R wrist XR, lat view, 13.4y M, 676 by 1202 pixels.

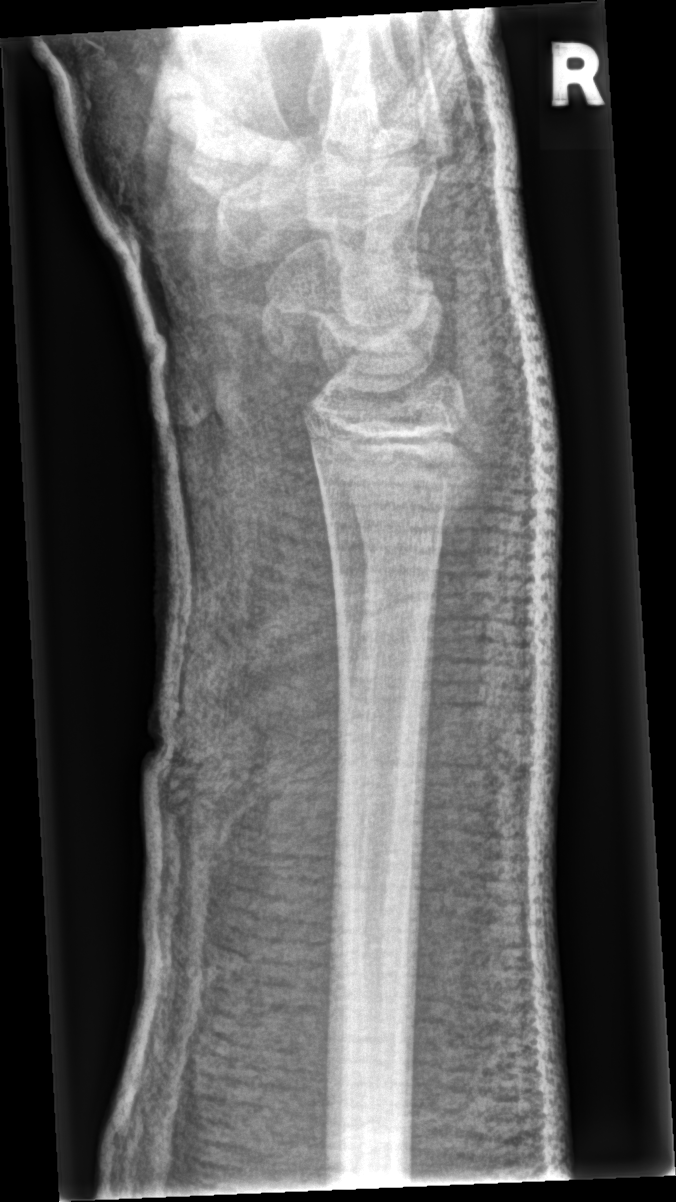 FINDINGS — (pixel coordinates, top-left origin, xyxy) AO code 23r-E/2.1; 23u-E/7. Fx: [x1=300, y1=407, x2=487, y2=542].